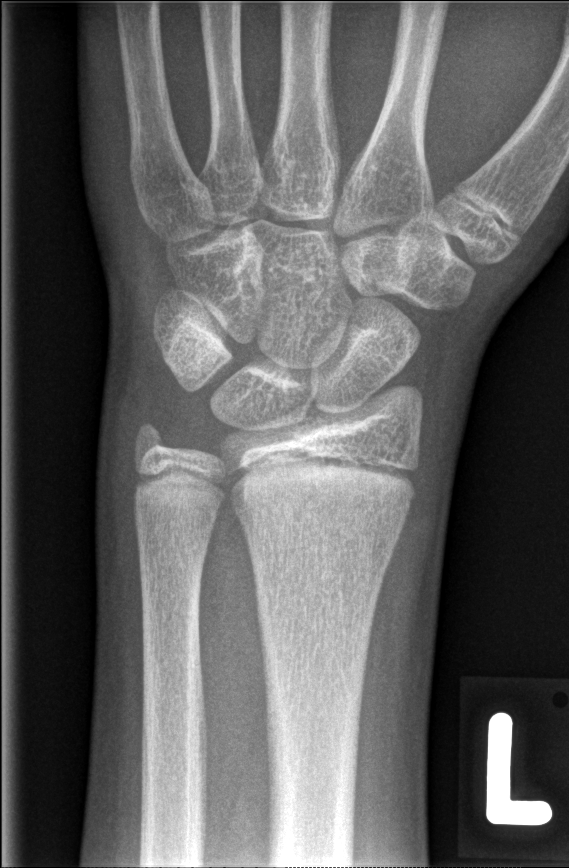

AP projection, left wrist X-ray, 12.6-year-old female, acquired on Siemens.
Bone fracture = [234, 480, 418, 536]
AO/OTA = 23r-M/2.1